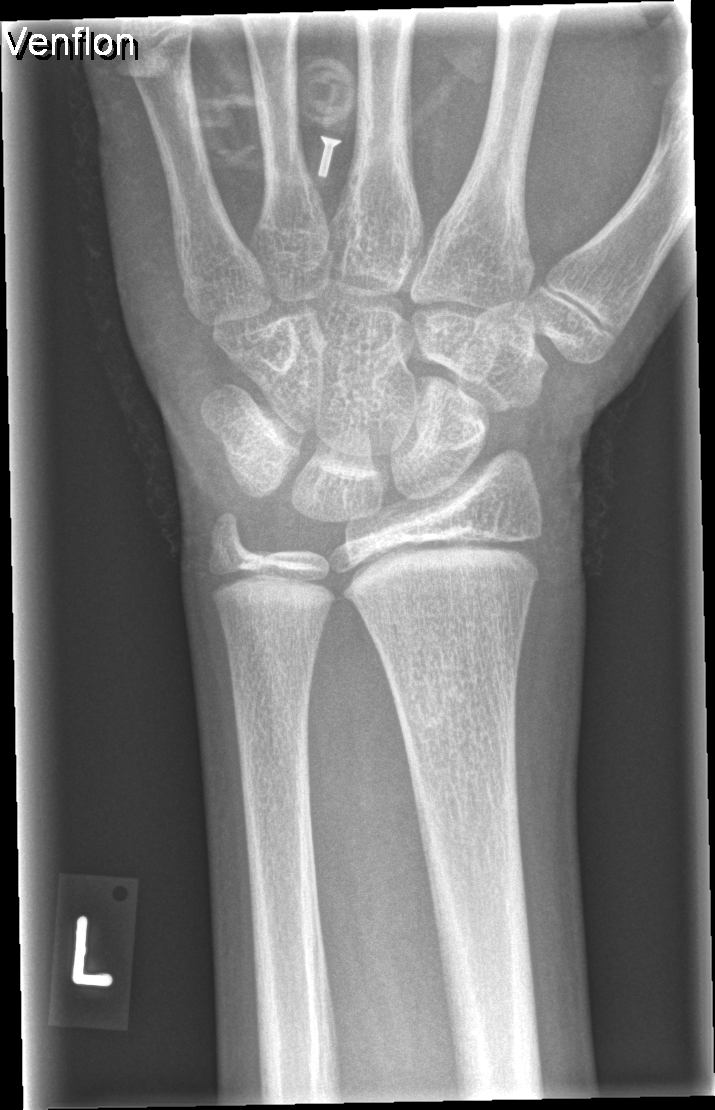

AP view; left wrist XR; Siemens:
metal: (314, 132, 346, 178)
fracture: none labeled